Rt wrist X-ray · lateral view · 5.6-year-old girl:

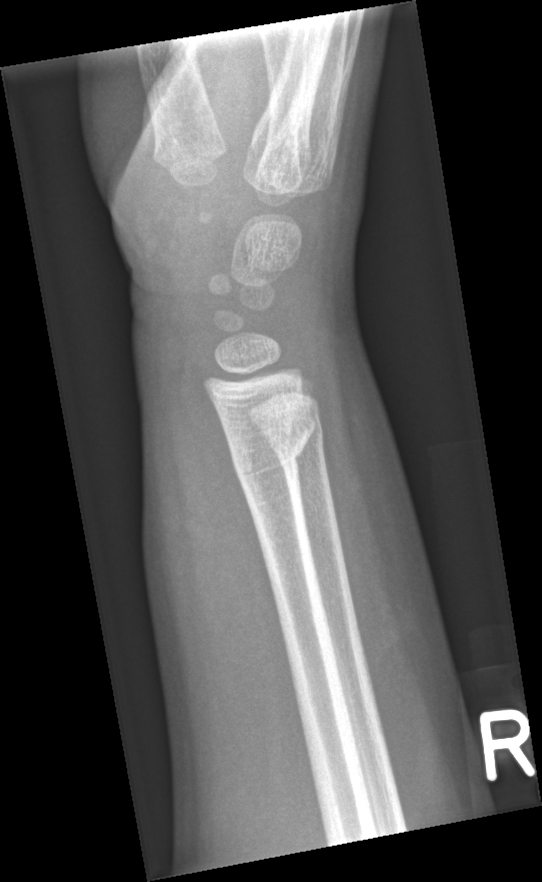

FINDINGS: Pronator sign — (182, 362, 281, 644). AO code 23-M/2.1. Fractures — (224, 405, 317, 489), (263, 410, 326, 465).